Rt wrist XR; lateral view; subsequent exam; imaged through cast; detector: Siemens:

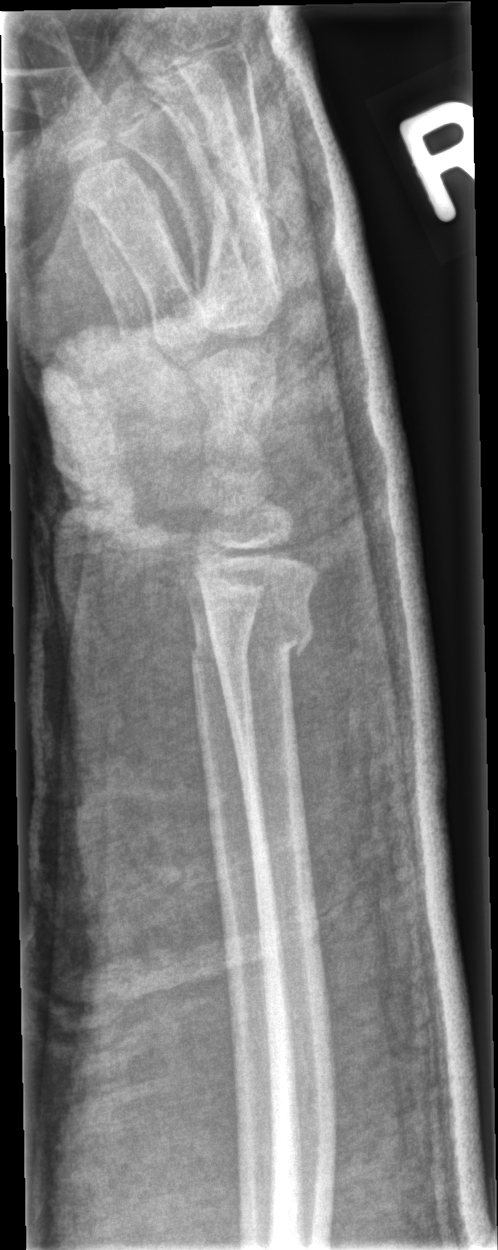

FINDINGS: Bone fracture identified at bbox(207, 602, 318, 674) bbox(188, 620, 256, 678). Fracture classified AO/OTA 23-M/2.1; 23u-E/7.